Lateral · R wrist XR · follow-up · Siemens —
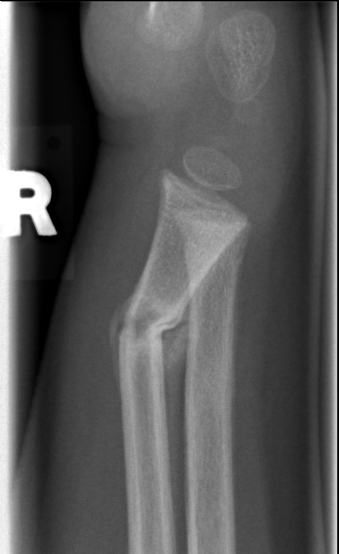   periostealreaction: (left=158, top=250, right=222, bottom=502), (left=109, top=277, right=142, bottom=400)
  fracture: 3 @ (left=107, top=288, right=186, bottom=359); (left=181, top=355, right=240, bottom=422); (left=183, top=238, right=250, bottom=277)